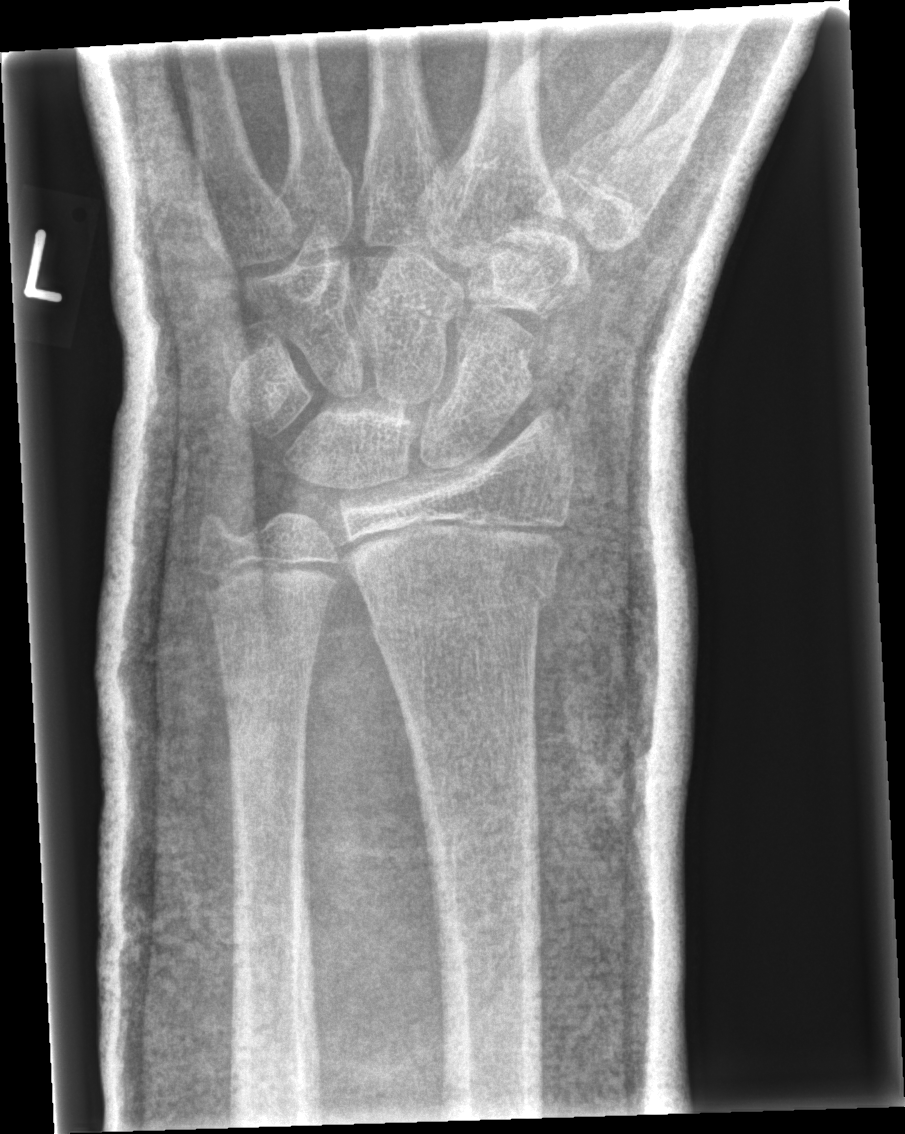
Posteroanterior view · left plain radiograph of the wrist · acquired on Siemens:
FINDINGS — Fracture classified AO/OTA 23r-M/3.1. Bone fracture — [348, 541, 562, 616].